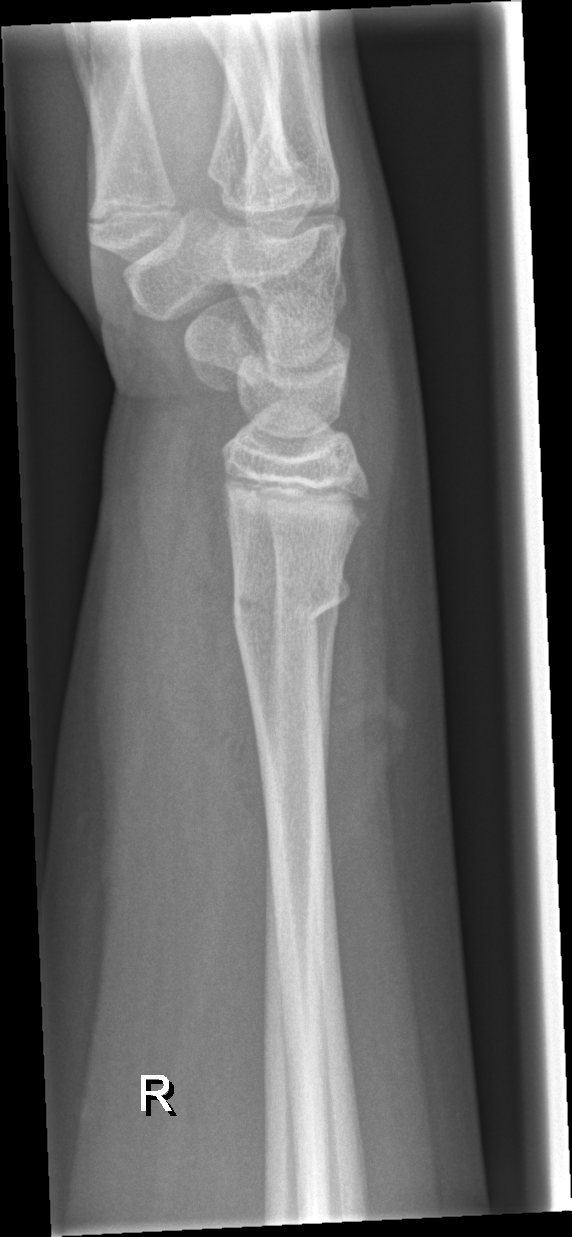

Lat, right wrist plain film, 12.1y F.
(boxes as x1,y1,x2,y2 (top-left / bottom-right, pixel units))
Fx: (219, 567, 358, 640)
pronator sign: (166, 445, 271, 832)
AO code: 23r-M/3.1; 23u-M/2.1